Right wrist X-ray | AP projection | 13.5y M | image size 681x1318 —
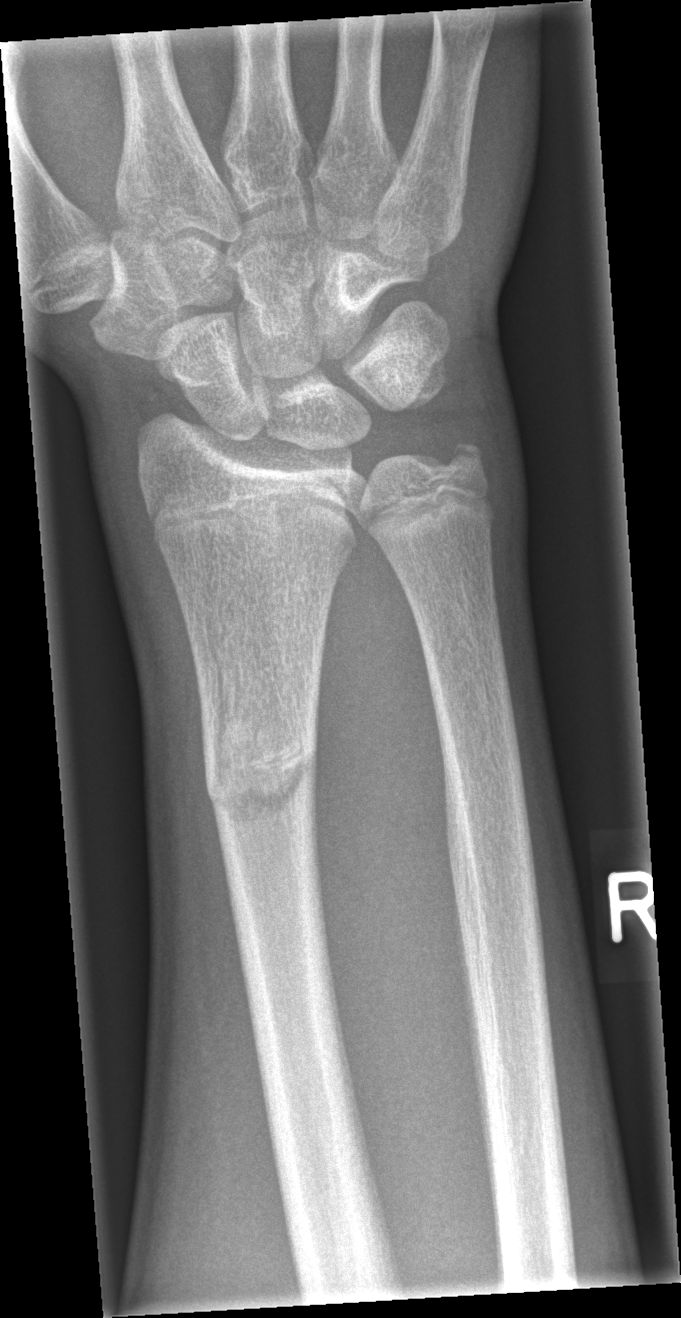

AO classification = 22r-D/4.1; 23u-E/7
Fracture = 2 @ 199 717 323 832; 436 432 496 486